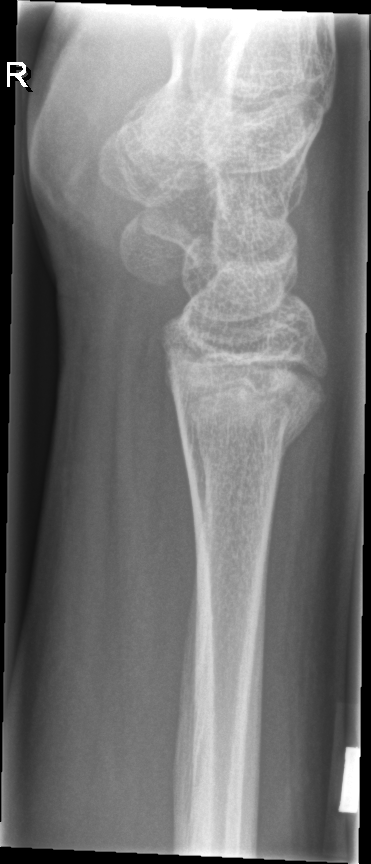
R wrist X-ray | lateral.
FINDINGS: One pronator quadratus fat-pad sign at 106 273 189 734. AO code 23r-M/2.1. One Fx at 169 367 324 470.